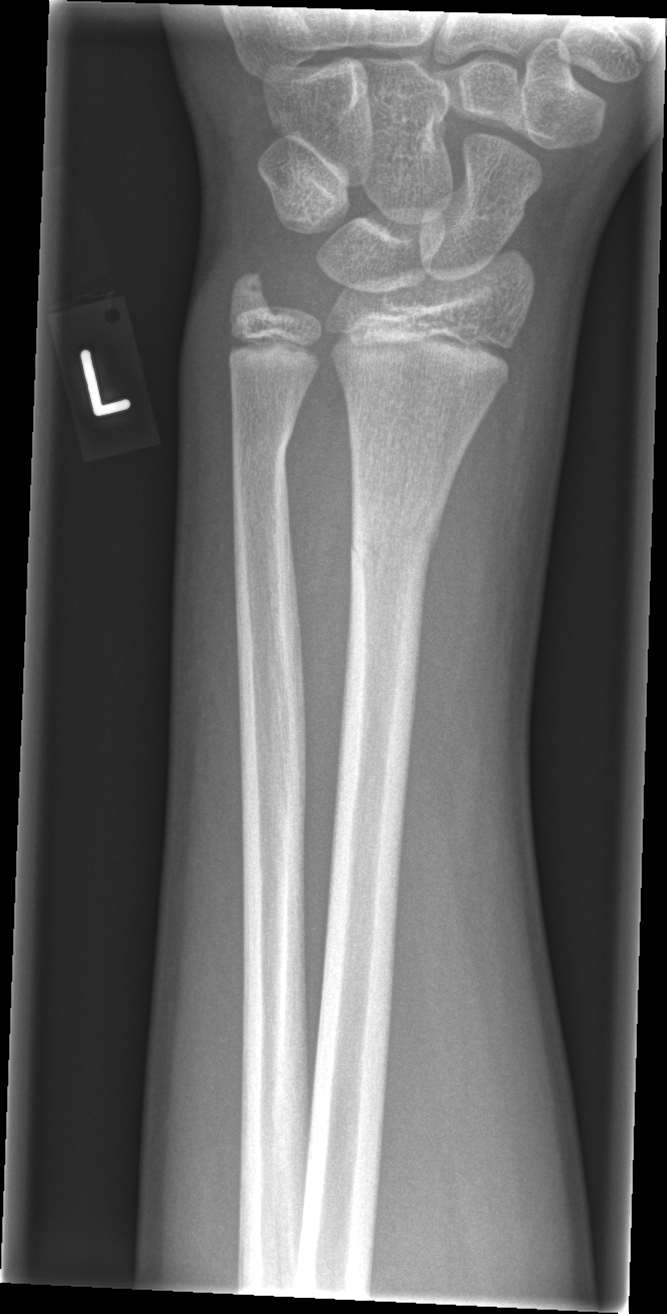

PA/AP, left wrist X-ray, male, 13.4 yo, index exam, 667 by 1314 pixels
Q: Is there a fracture?
A: Bone fractures — (347, 489, 445, 583) (227, 414, 297, 470) (224, 263, 283, 321)
Q: AO code?
A: AO code 23r-M/3.1; 23u-M/2.1; 23u-E/7